Wrist XR, PA/AP projection, initial study: 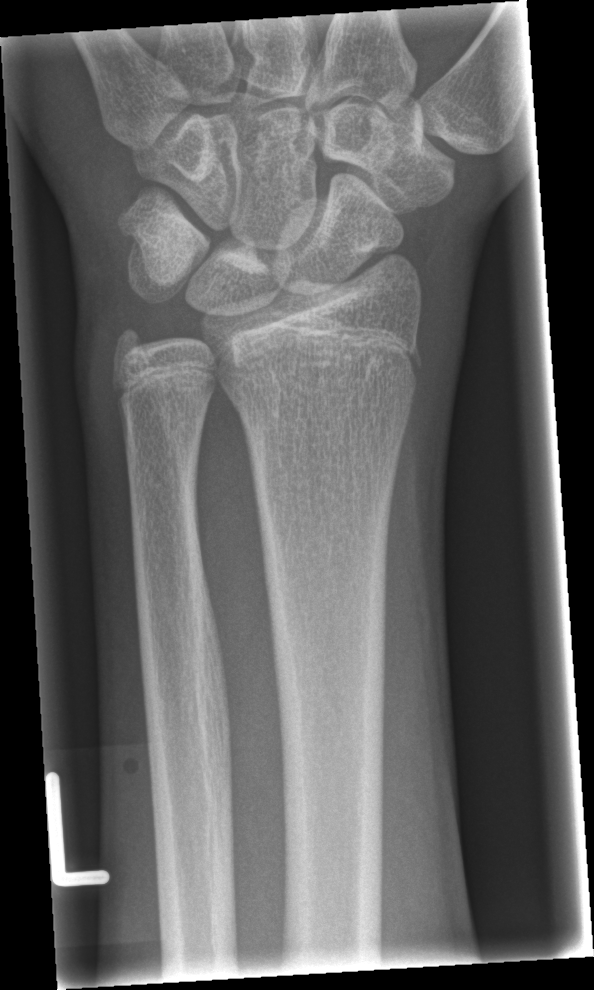

• No Fx annotated.